Rt plain radiograph of the wrist · frontal view · female, 15.1 yo · subsequent exam · image size 694x1182
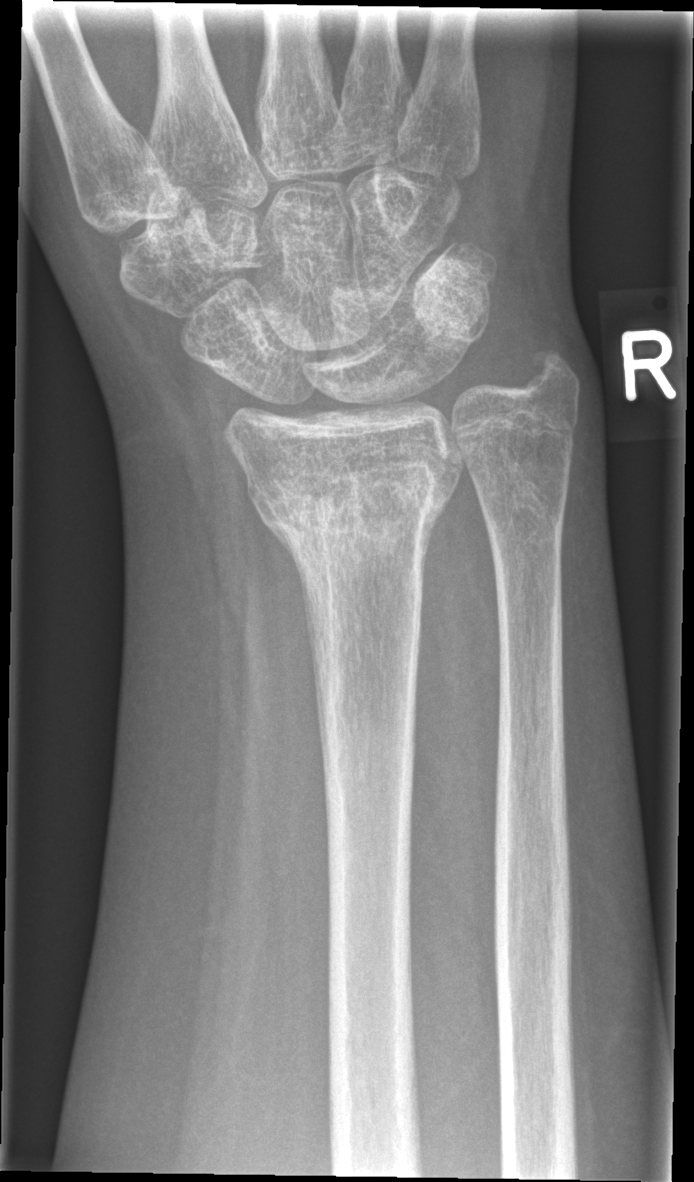
{
  "osteopenia": "present",
  "ao": "23r-M/3.1; 23u-E/7",
  "fracture": "(252, 464, 454, 566), (517, 337, 585, 403)"
}